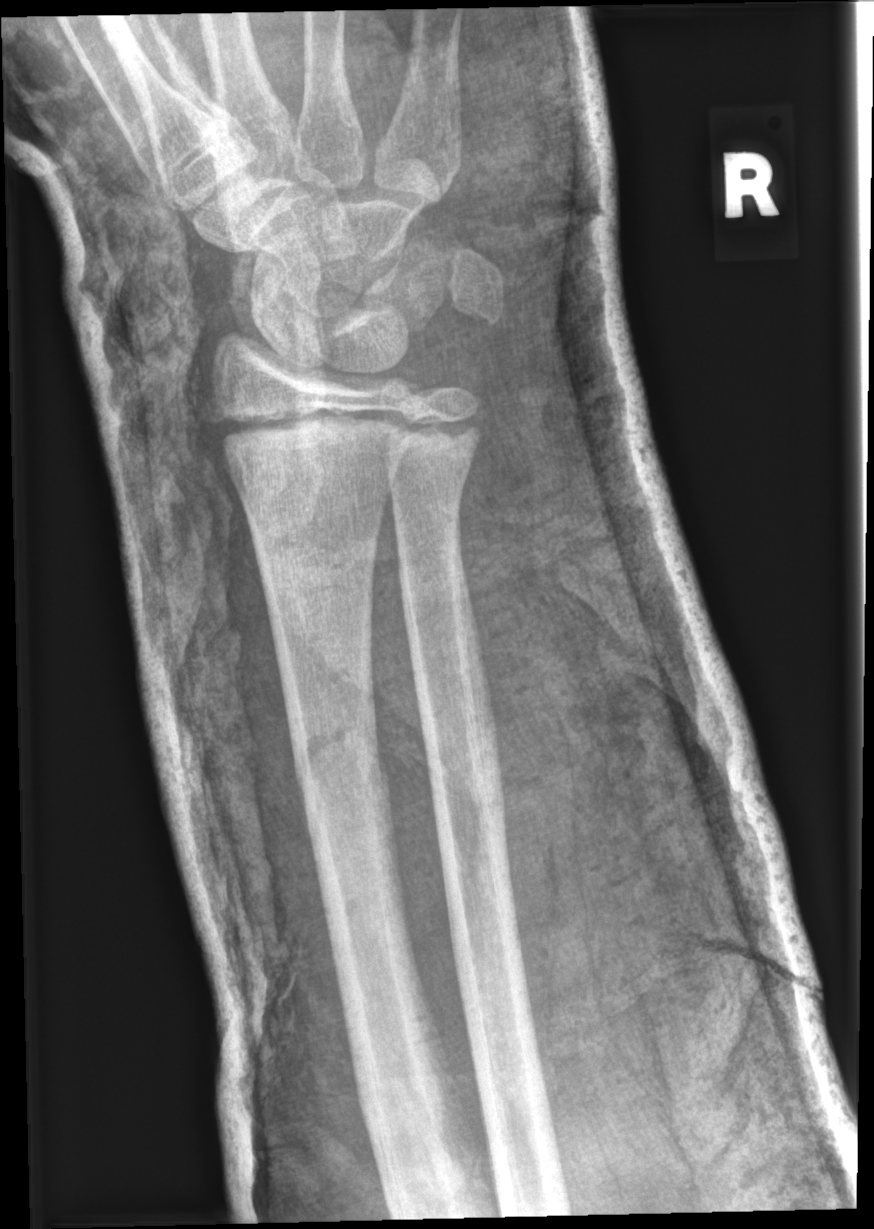
Right wrist X-ray; posteroanterior; follow-up; in cast:
fracture = (left=283, top=727, right=395, bottom=802)
AO/OTA = 22r-D/2.1